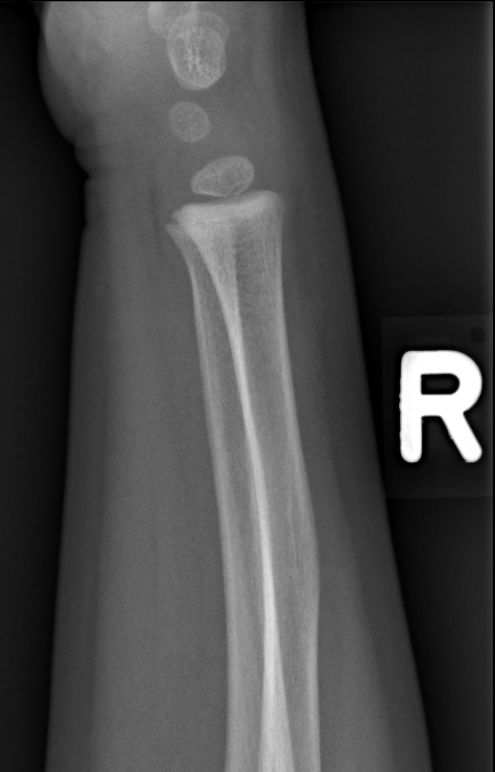

Rt wrist plain film · lat view · detector: Siemens:
Fracture = none labeled